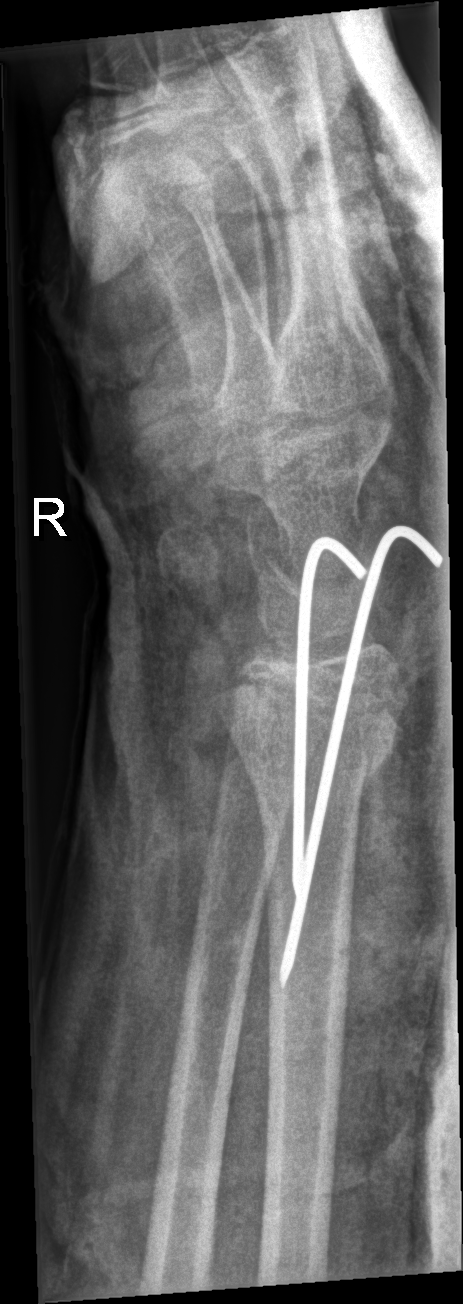
Rt plain radiograph of the wrist; lateral; cast in situ:
{"fracture": "<210,667>-<408,792>", "metal": "<283,517>-<463,982>"}